PA; L plain radiograph of the wrist
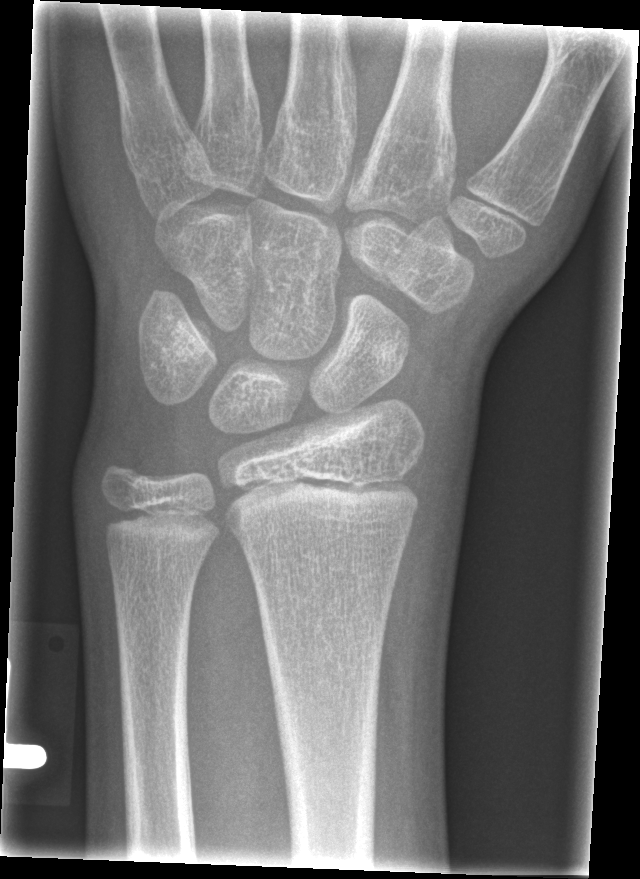 {
  "fracture": "none labeled"
}